Left wrist XR, posteroanterior projection, 95.9 mm image width: 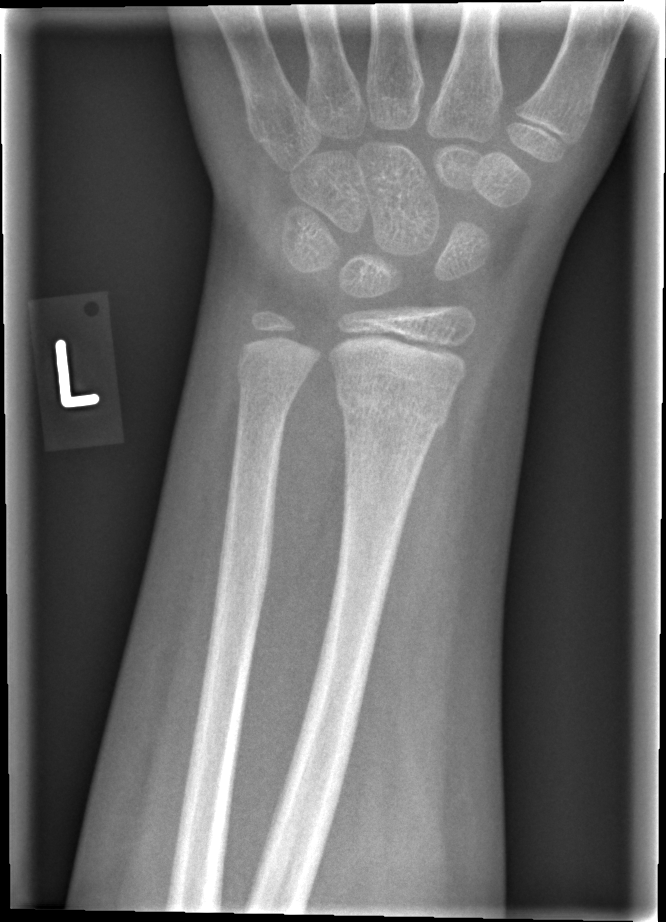
(bounding boxes in image-pixel xyxy)
Q: Fracture present?
A: Bone fracture: [333, 372, 453, 439], [233, 360, 304, 412]